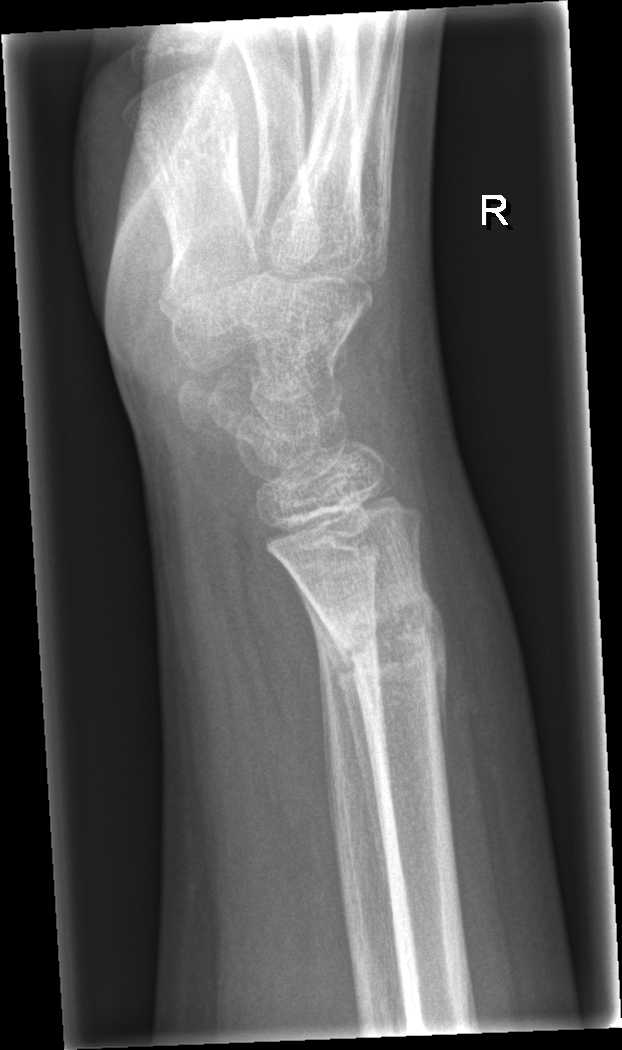 Lateral projection; R wrist plain film; detector: Siemens.
FINDINGS: (bounding boxes in image-pixel xyxy) Osteopenic. Periosteal thickening: <285,567>-<392,915>, <419,552>-<449,797>. Fracture: <329,582>-<443,685>. Fracture classified AO/OTA 23r-M/3.1; 23u-E/7.